Right wrist plain film; lateral; 582 by 1238 pixels —
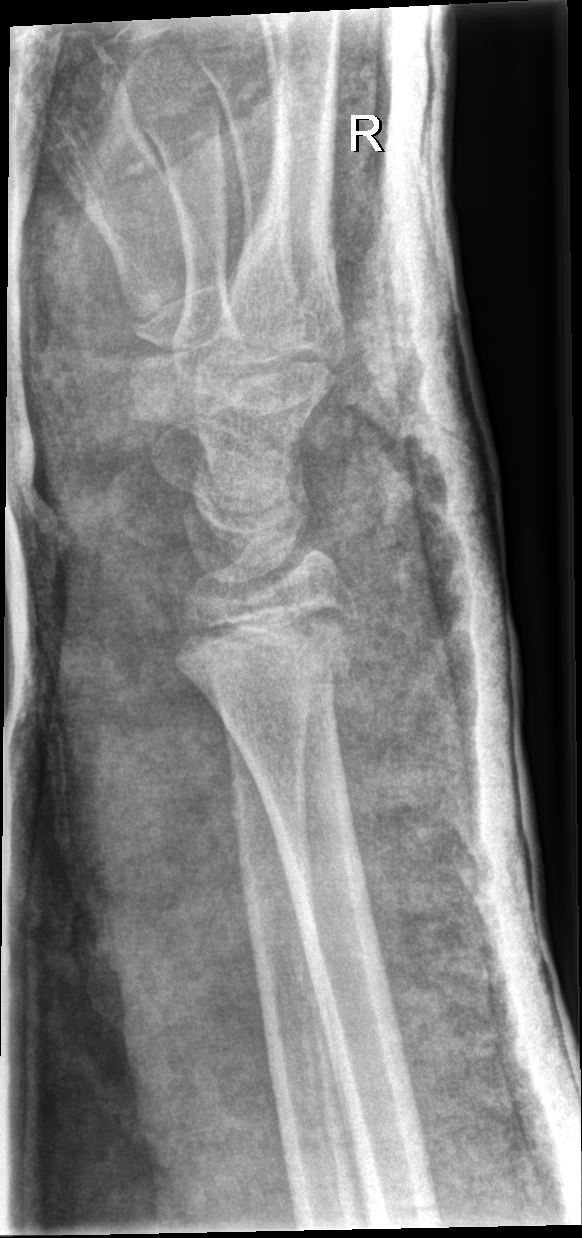
- One fracture at [x1=177, y1=619, x2=358, y2=699].
- AO code 23r-E/2.1; 23u-E/7.